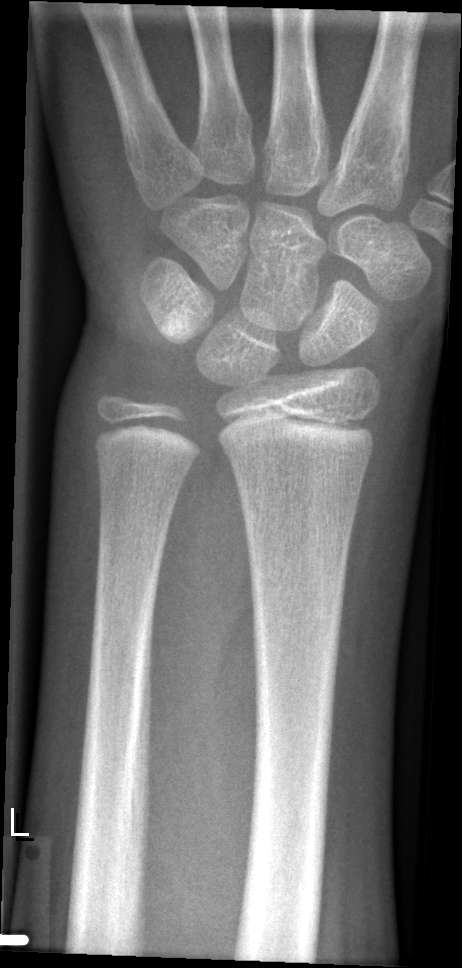
PA, left wrist X-ray, detector: Siemens
No fracture labeled.